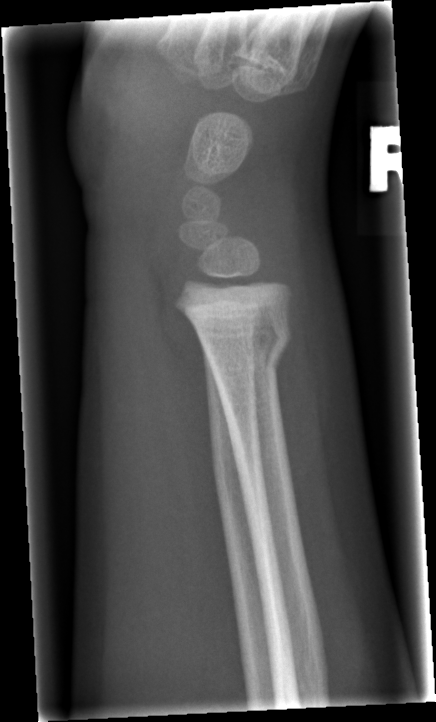
Lat view; right wrist plain film
- Fracture classified AO/OTA 23r-M/2.1.
- Fracture — (left=201, top=311, right=294, bottom=375).